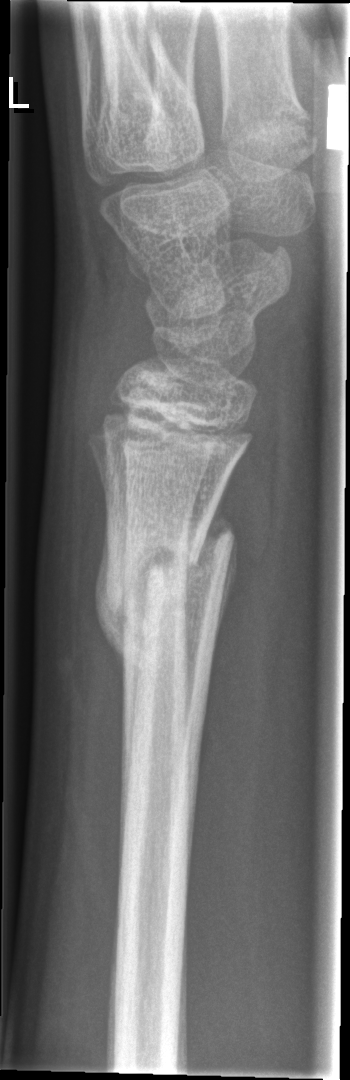
Left wrist XR | lat view | age 10.8 y, male.
AO code: 23r-M/3.1
periosteal new bone: (left=194, top=485, right=240, bottom=663), (left=95, top=512, right=132, bottom=694)
fracture: (left=96, top=518, right=237, bottom=640)